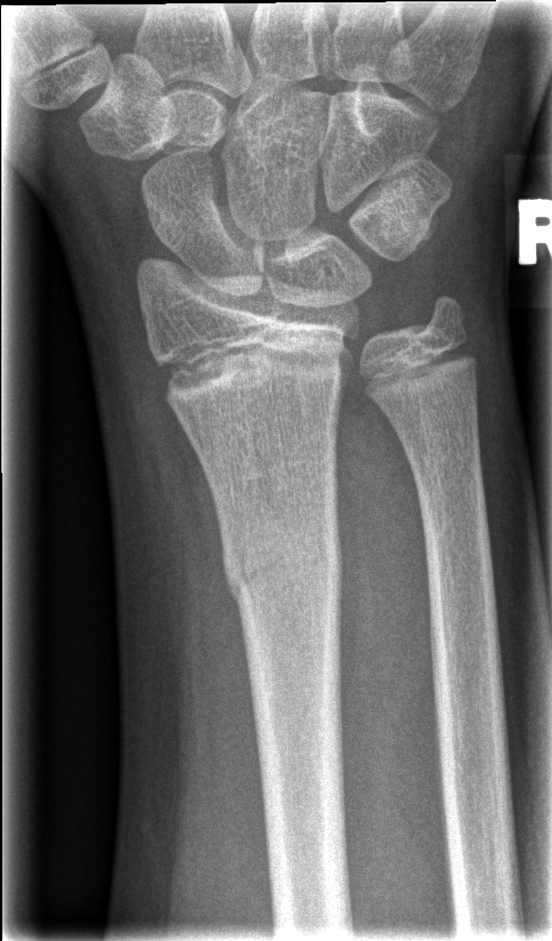

Right wrist XR · AP projection.
• One fracture at bbox(217, 507, 349, 626).